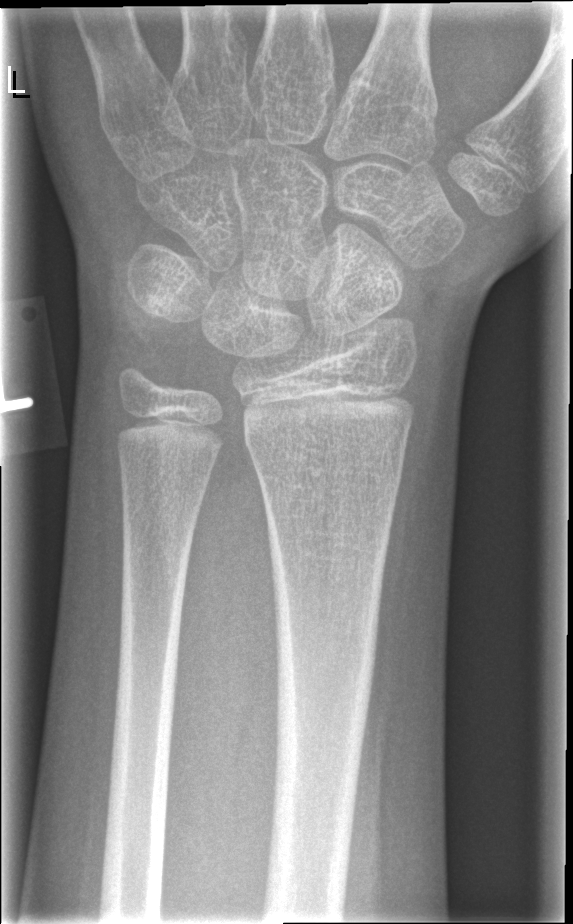

Left wrist plain film:
Fx: none.